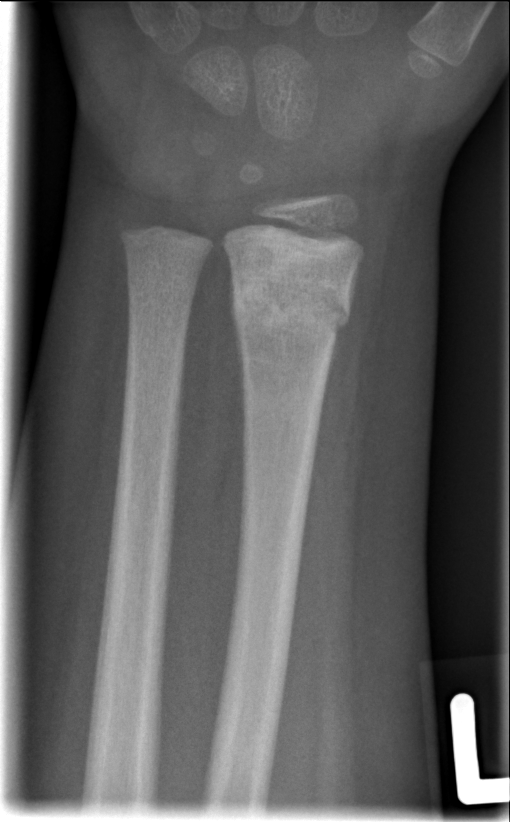

Left wrist XR · PA/AP view · follow-up —
{"ao": "23r-M/3.1", "periostealreaction": "1 @ [229, 264, 248, 443]", "fracture": "1 @ [226, 251, 356, 349]", "osteopenia": "present"}